Lat, left wrist X-ray: 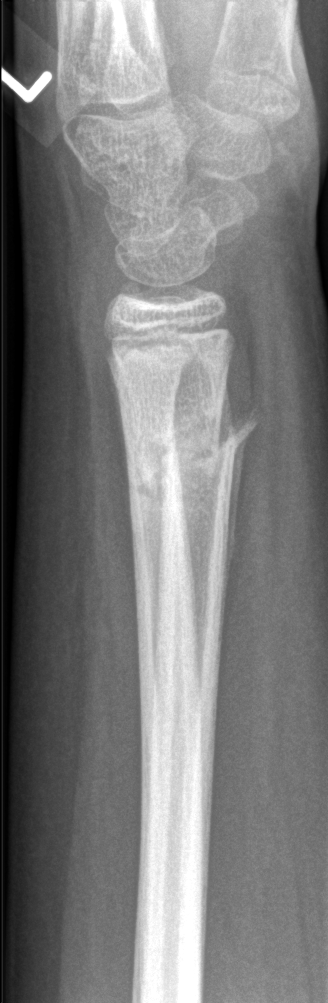 Boxes as x1,y1,x2,y2 (top-left / bottom-right, pixel units). Fx: 120 400 265 505. Osteopenic. AO/OTA classification: 23r-M/3.1; 23u-E/2.1. Periosteal new bone: 221 435 248 627
  217 370 236 456.